Lt wrist radiograph, PA/AP projection, 688 by 1046 pixels:
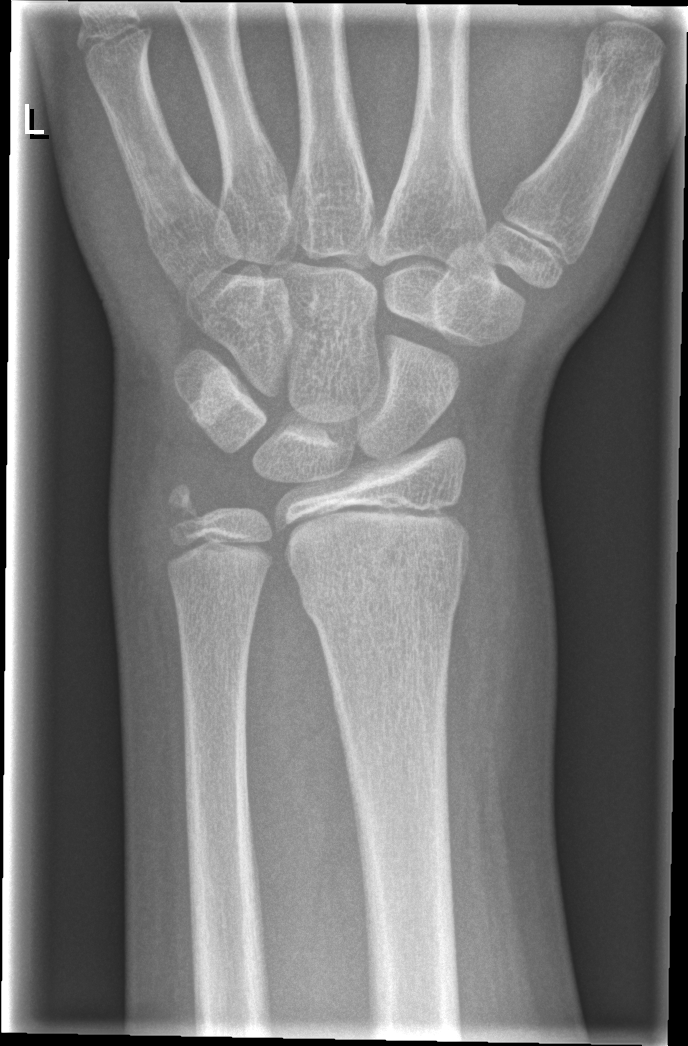
Findings: One soft-tissue swelling at bbox(474, 464, 556, 739). Fracture classified AO/OTA 23r-M/2.1; 23u-E/7. Fx identified at bbox(296, 565, 466, 630), bbox(153, 476, 214, 536).